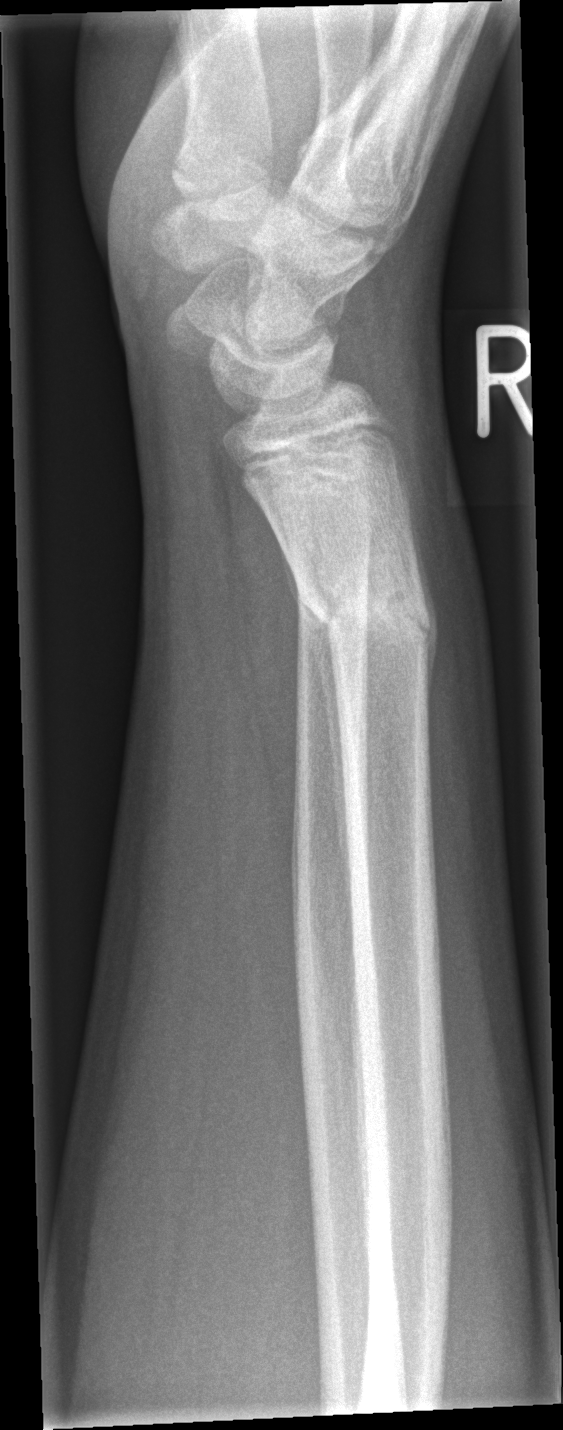

Rt wrist X-ray | lateral view.
{
  "_coords": "bounding boxes in image-pixel xyxy",
  "periostealreaction": "(265, 517, 351, 934); (401, 476, 439, 709)",
  "ao": "23r-M/3.1; 23u-E/7",
  "fracture": "(287, 552, 435, 656)"
}